Right wrist radiograph, lateral, Siemens:

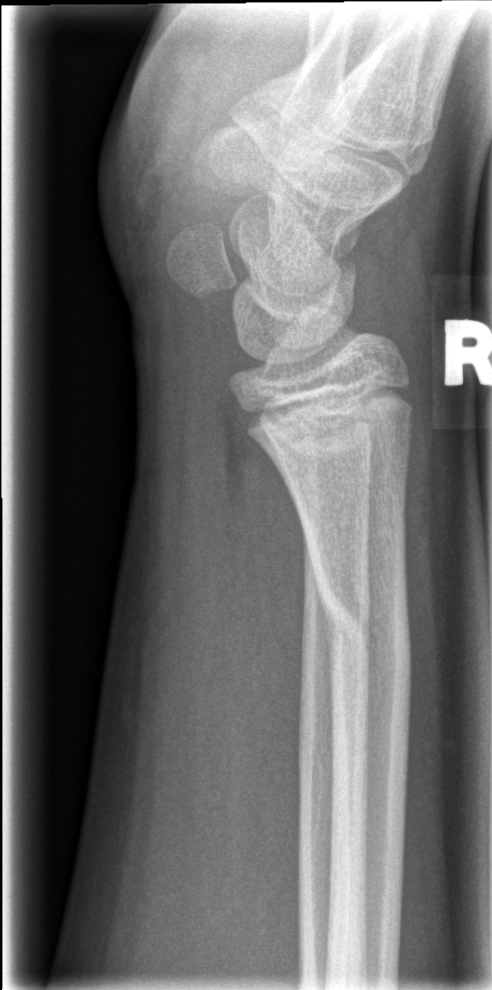

Findings: Pronator sign identified at <228,436>-<309,801>. Bone fracture — <310,560>-<416,690>.